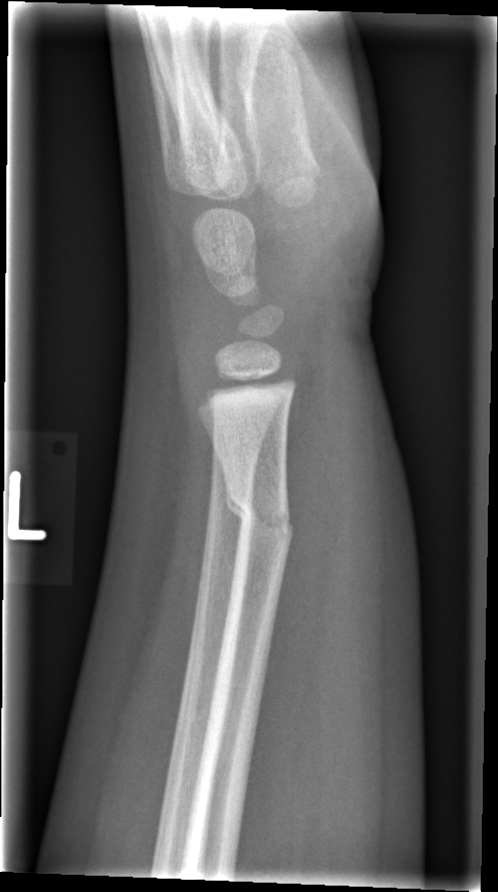
Left wrist X-ray · lateral view · 498x892 —
Pixel coordinates, top-left origin, xyxy.
Fracture classified AO/OTA 23r-M/3.1.
Fx — 223,486,296,549.